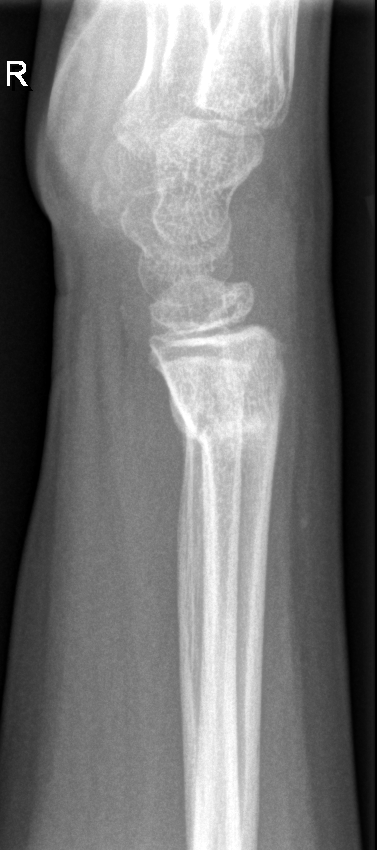 Right wrist plain film · lateral projection · 7.9-year-old girl —
Bounding boxes in image-pixel xyxy. Bone fracture — 165,375,286,457. Periosteal reaction — 168,383,192,477. Osteopenic.